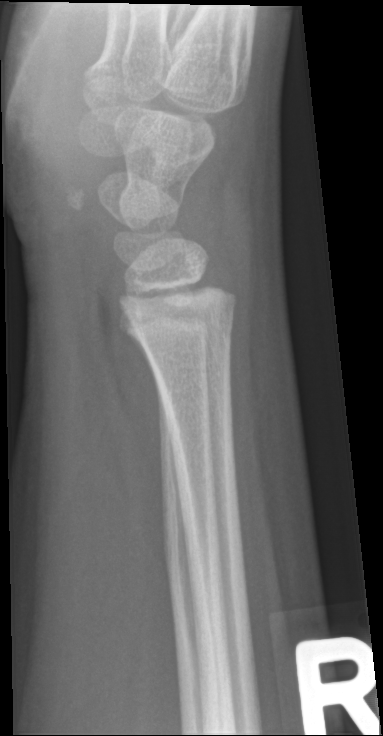

Right pediatric wrist radiograph; lat projection; Siemens:
No fracture labeled.